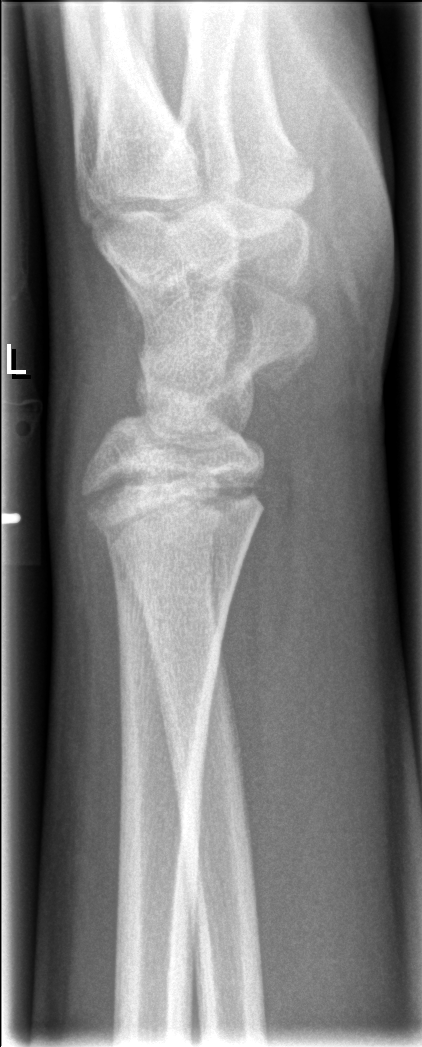

Lat, left wrist pediatric wrist radiograph, 422 x 1047 px:
- Boxes as x1,y1,x2,y2 (top-left / bottom-right, pixel units).
- Decreased bone density (osteopenia).
- Fracture identified at <77,461>-<269,549>.